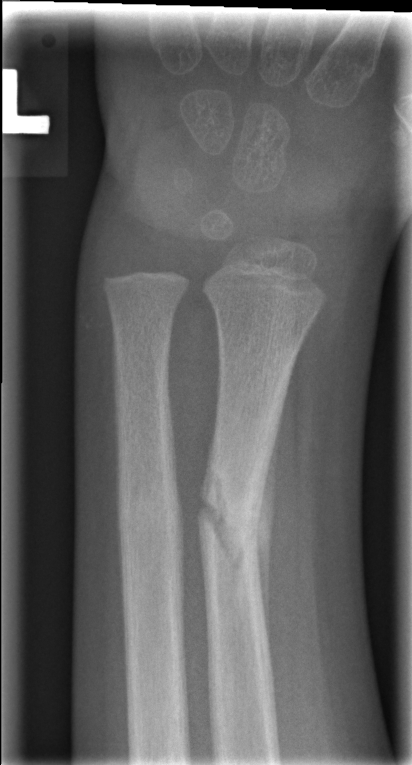
Left wrist X-ray; frontal
Findings: Bone fracture identified at (195, 472, 267, 575) (112, 469, 190, 561). AO code 22-D/4.1. One periosteal new bone at (256, 414, 282, 653). Osteopenia.